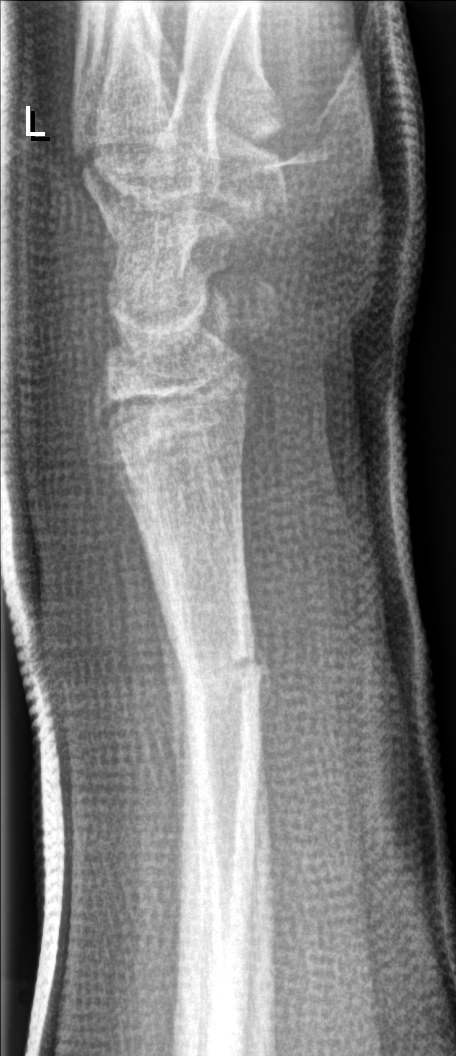

Lat view, L wrist radiograph, 14.1y M, cast present, 456x1056:
FINDINGS — Periosteal reaction identified at 150 564 190 873 | 251 614 272 781. AO code 23-M/2.1. One fracture at 173 630 269 705.